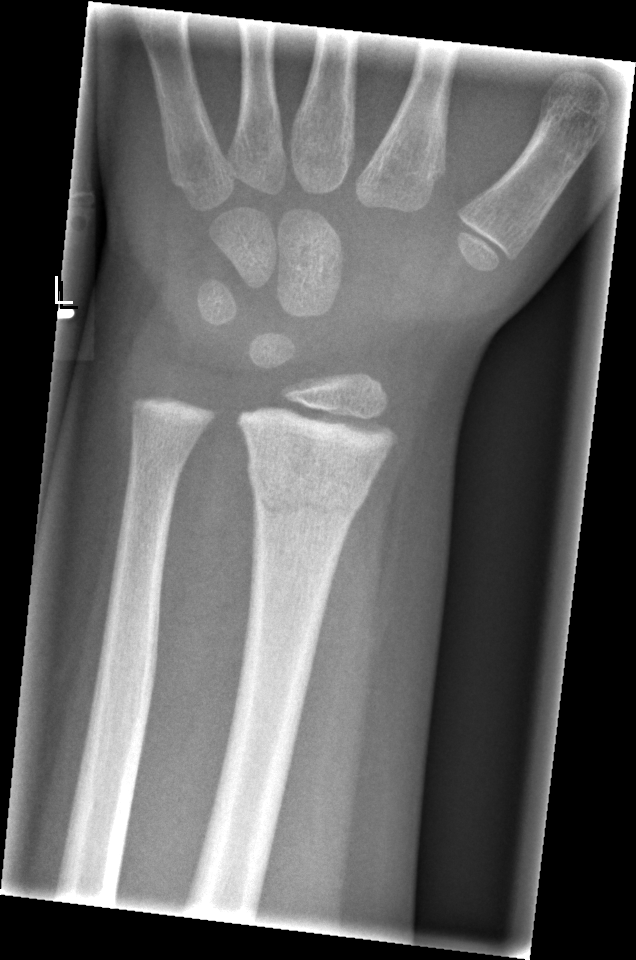 Frontal view · L wrist plain film —
Fracture — [x1=244, y1=445, x2=377, y2=523]. Fracture classified AO/OTA 23r-M/3.1.